Lat projection; left wrist plain film —
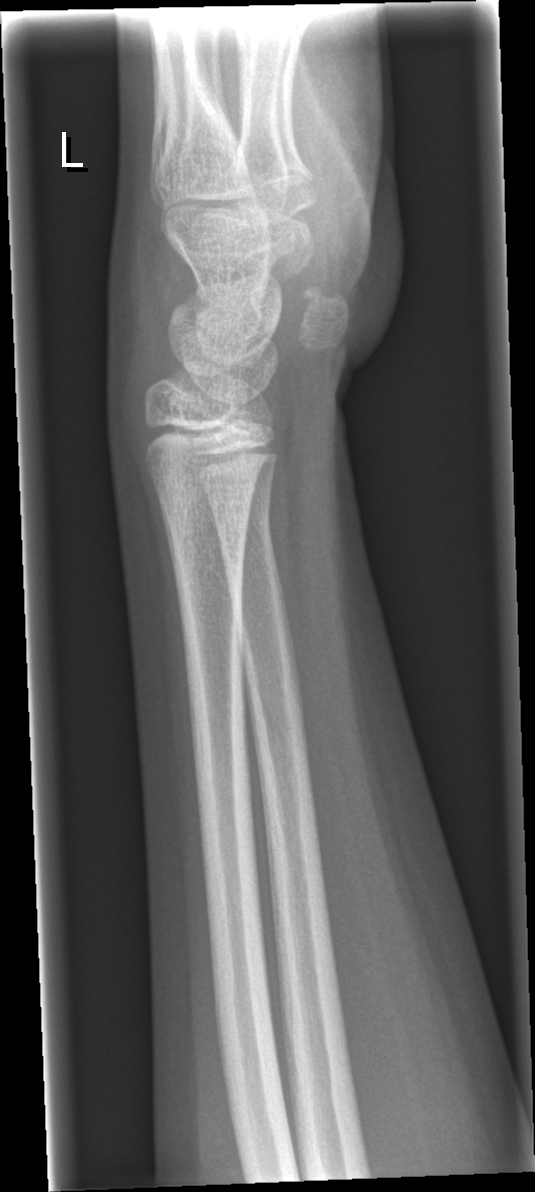
Fracture: none labeled